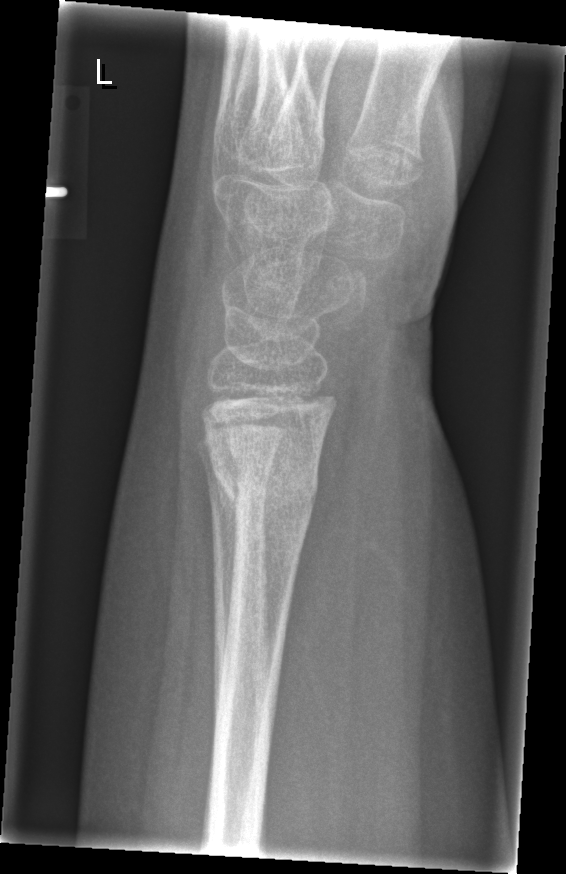

Lateral projection | left wrist pediatric wrist radiograph | 566 x 874 px:
  # coordinates are [x1, y1, x2, y2] in image pixels
  fracture: 203,431,325,525
  osteopenia: present